Right pediatric wrist radiograph · lat view · initial study · Siemens · 476 x 1032 px — 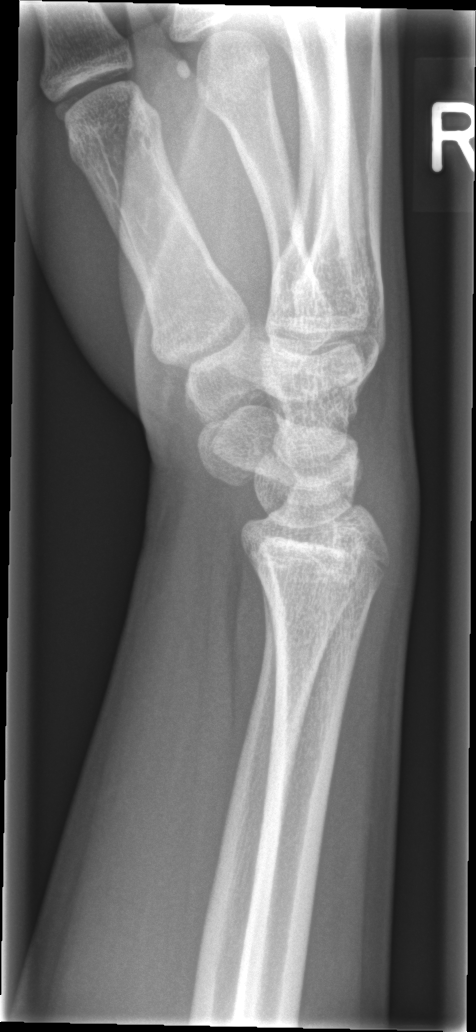
{"fracture": "none labeled"}